Frontal view · L wrist radiograph · boy, 18.6 yo.
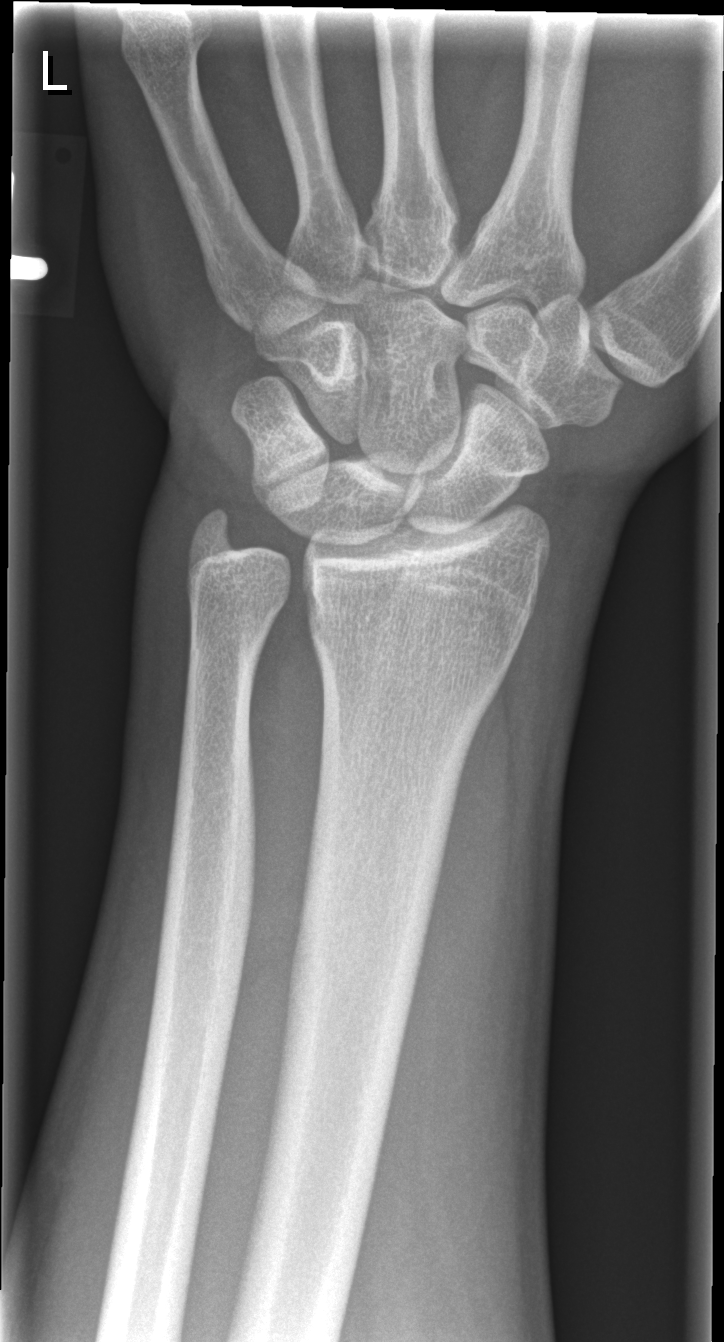 Fx: none.